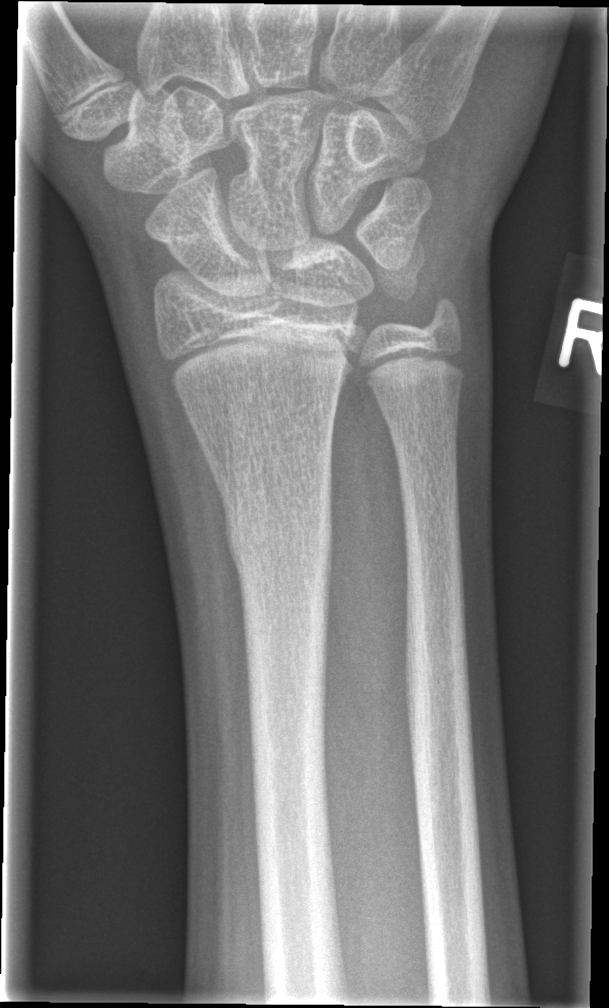
PA; Rt wrist XR; 11.9y F; 609 by 1008 pixels
* Coordinates are [x1, y1, x2, y2] in image pixels.
* AO code 23r-M/2.1.
* Fx identified at (left=219, top=499, right=337, bottom=592).